PA/AP, right wrist XR — 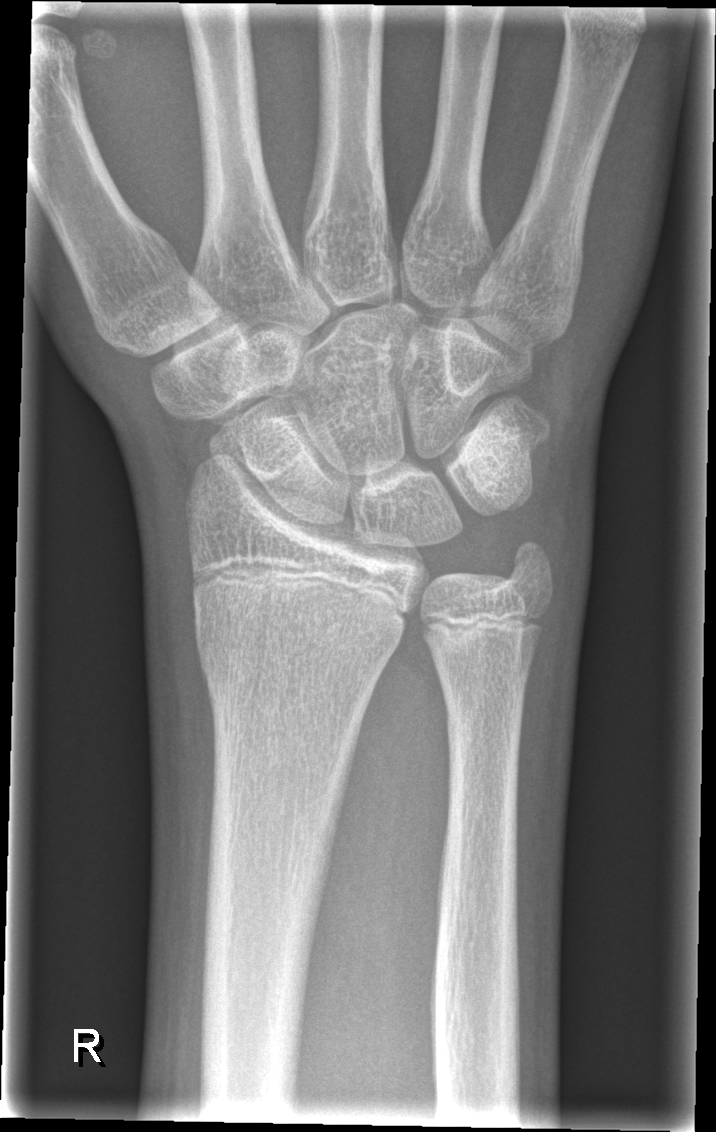

Fracture present but not clearly seen in this view.